Posteroanterior view | Lt wrist radiograph | pediatric patient (boy, age 13.4) | image width 87.3 mm —

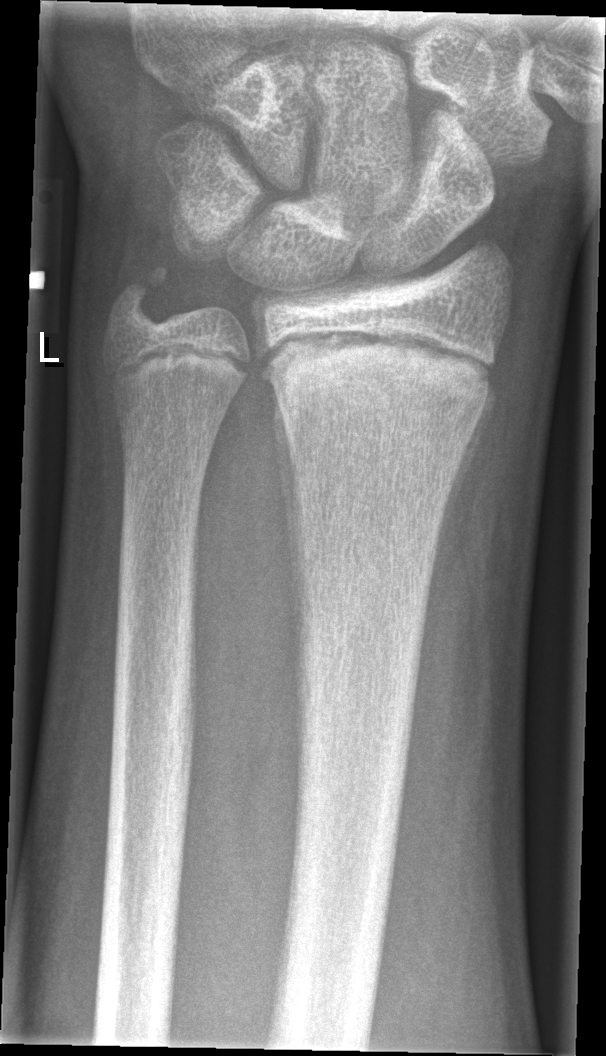 Fx = [253, 318, 504, 420], [105, 260, 177, 331]
Periosteal new bone = 2 @ [419, 388, 497, 669], [272, 379, 309, 753]
Osteopenia = present
AO code = 23r-E/2.1; 23u-E/7